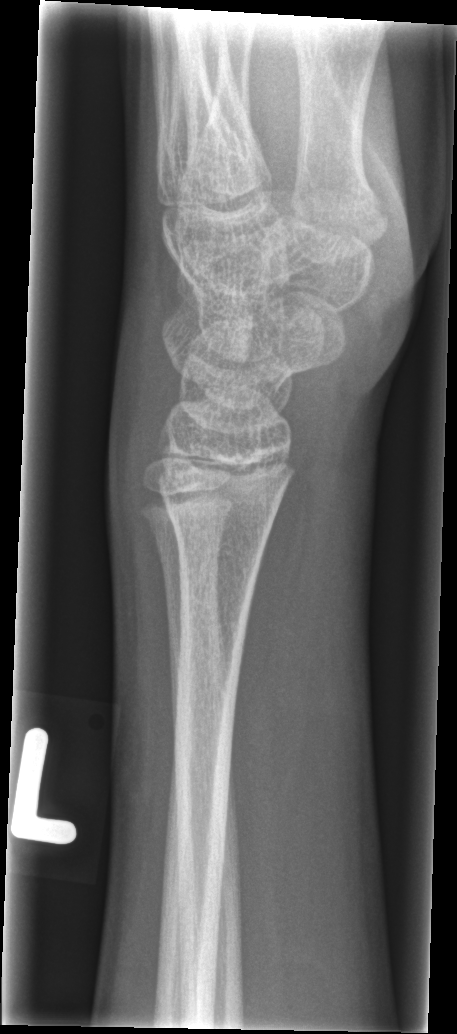 L wrist plain film | lateral view | 12.5-year-old boy.
AO code = 23r-M/2.1
pronator quadratus fat-pad sign = 1 @ 233,468,314,729
soft tissue abnormality = 104,281,181,516
fracture = 1 @ 160,492,280,551